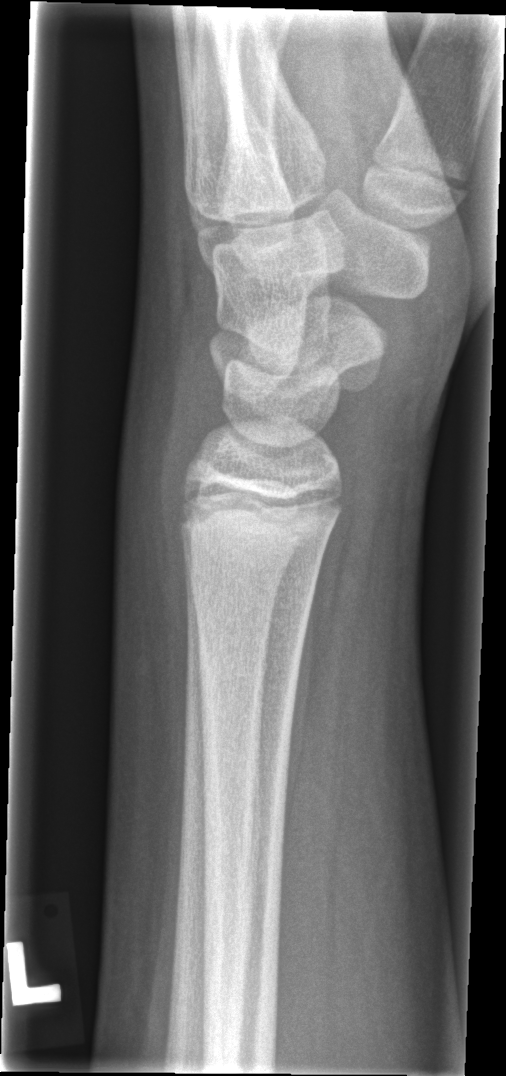

Lt pediatric wrist radiograph · lateral · age 13.2 y, male · initial study · 506 x 1076 px —
  fracture: none labeled